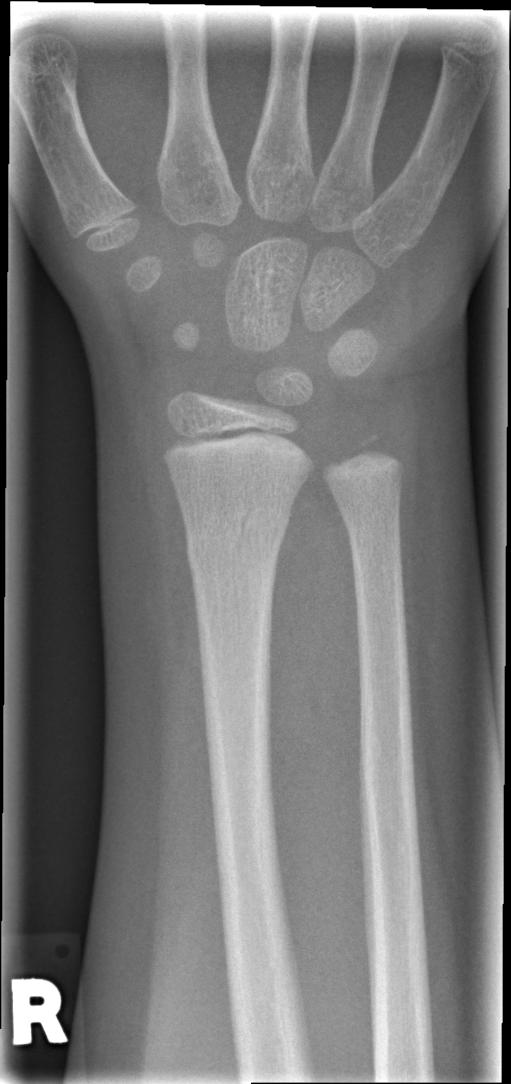
R wrist XR, posteroanterior, initial study —
• AO code 23r-M/2.1.
• Fracture identified at [x1=183, y1=504, x2=295, y2=574].